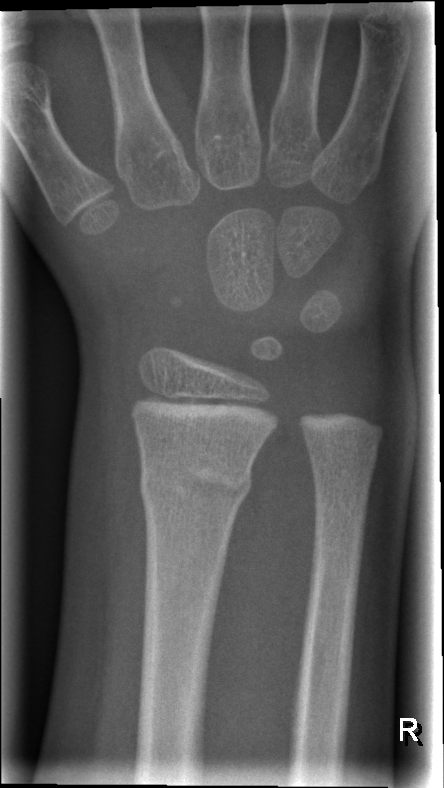 Frontal · right wrist pediatric wrist radiograph · image width 63.9 mm:
Fx identified at 137 458 253 509.
AO/OTA classification: 23r-M/2.1.